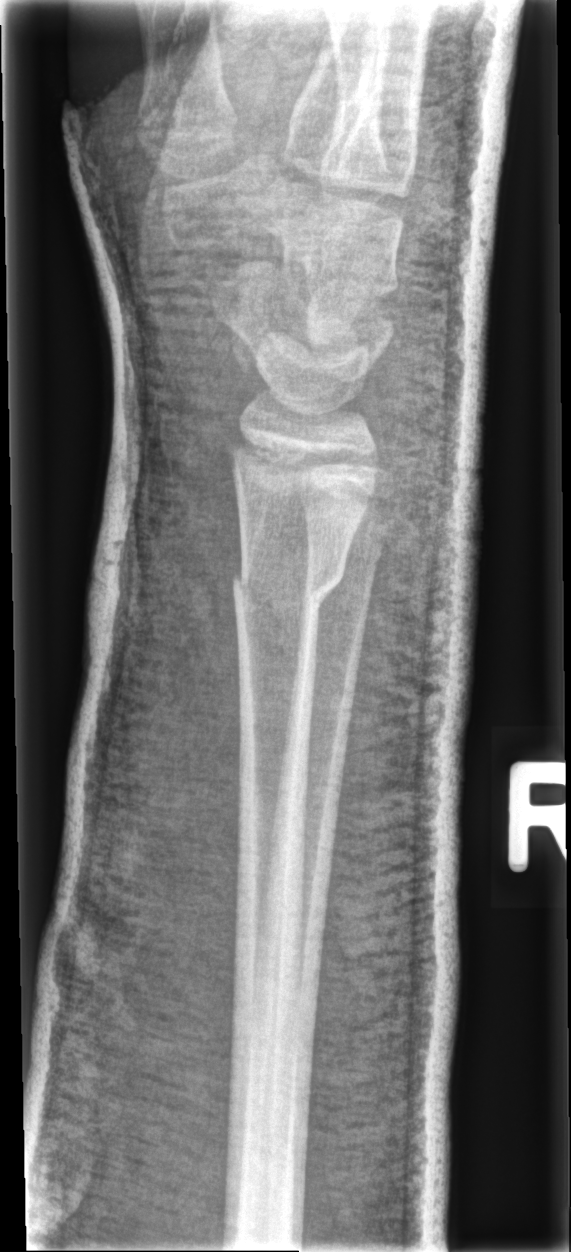 Right wrist XR; lat; cast in situ; image size 571x1252:
Findings: One Fx at bbox(230, 550, 348, 621). AO code 23r-M/3.1.